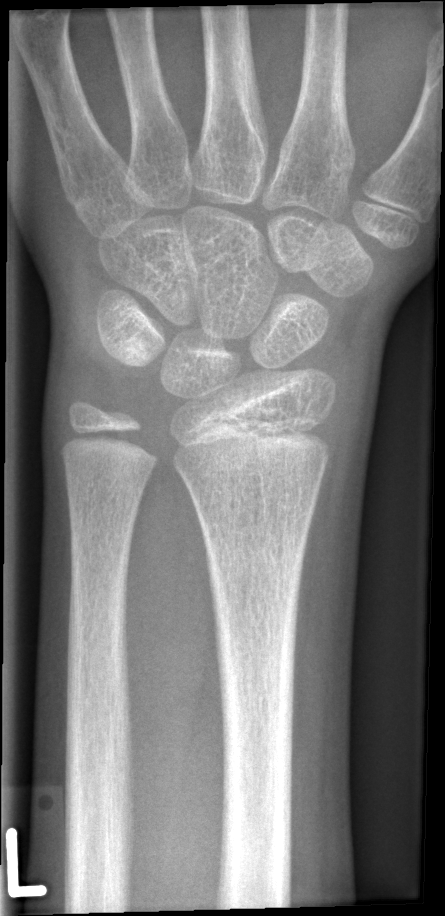 Posteroanterior view, left wrist XR, age 10.1 y, female, 445 x 916 px
  fracture: none labeled